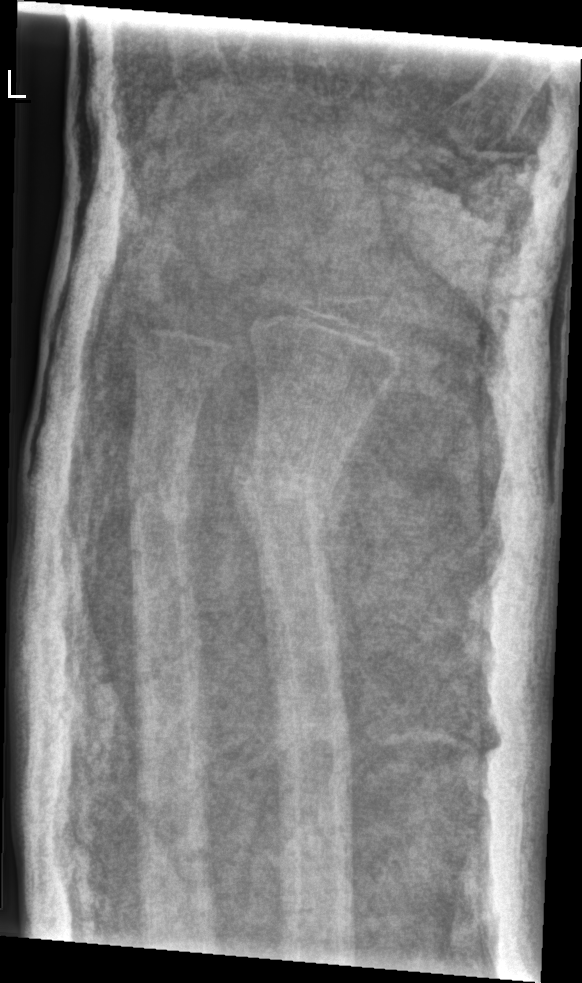
AP view · L wrist plain film · male, 5.8 yo · 83.8 mm image width —
- Osteopenic.
- Fracture: 240 432 348 535 | 121 459 200 532.